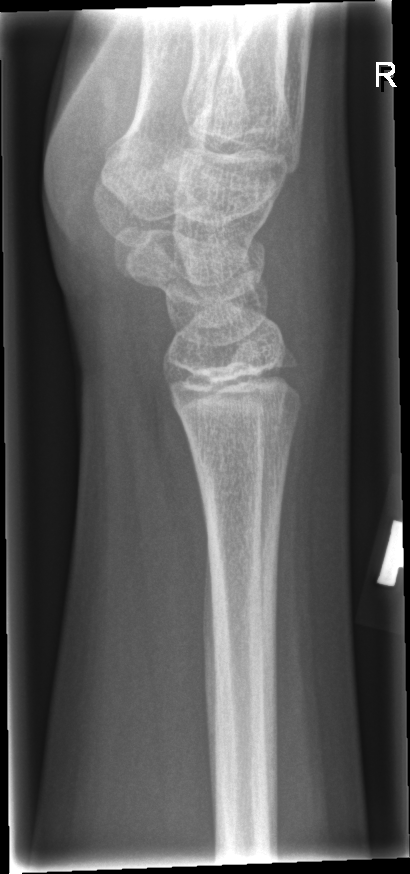
R pediatric wrist radiograph; lateral; pediatric patient (female, age 11.2); image size 410x874 —
- Fracture: none labeled.